Frontal view · L wrist plain film · age 11.6 y, girl: 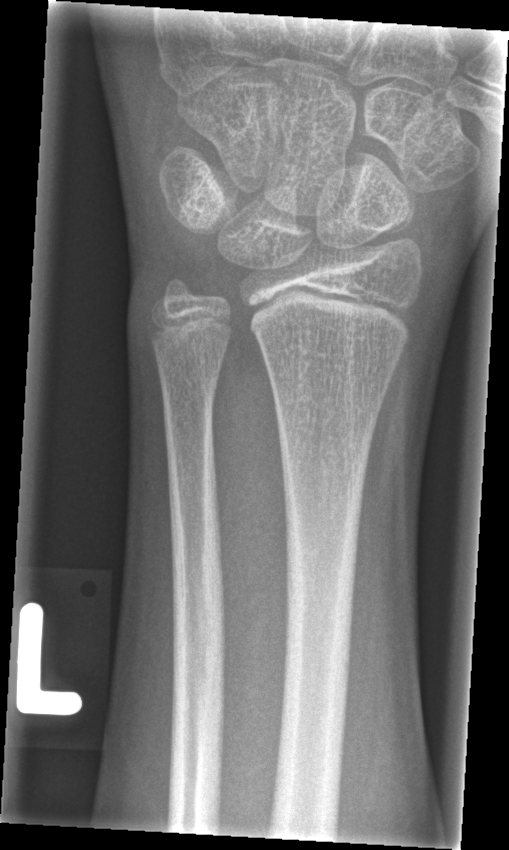 Fx: none.